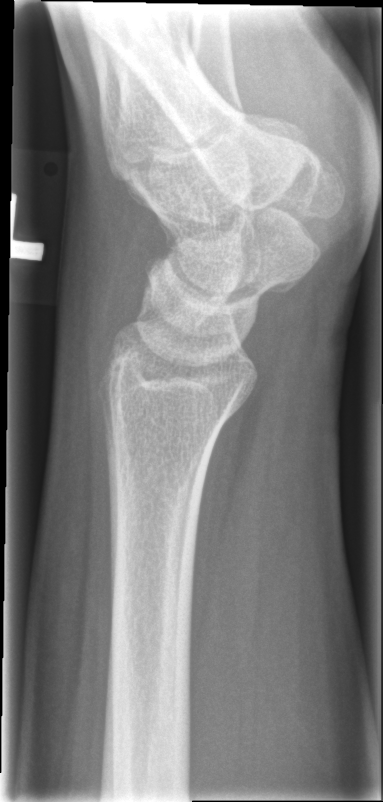 Lt wrist plain film · lat · girl, 16.6 yo · index exam · Siemens —
fracture: none labeled